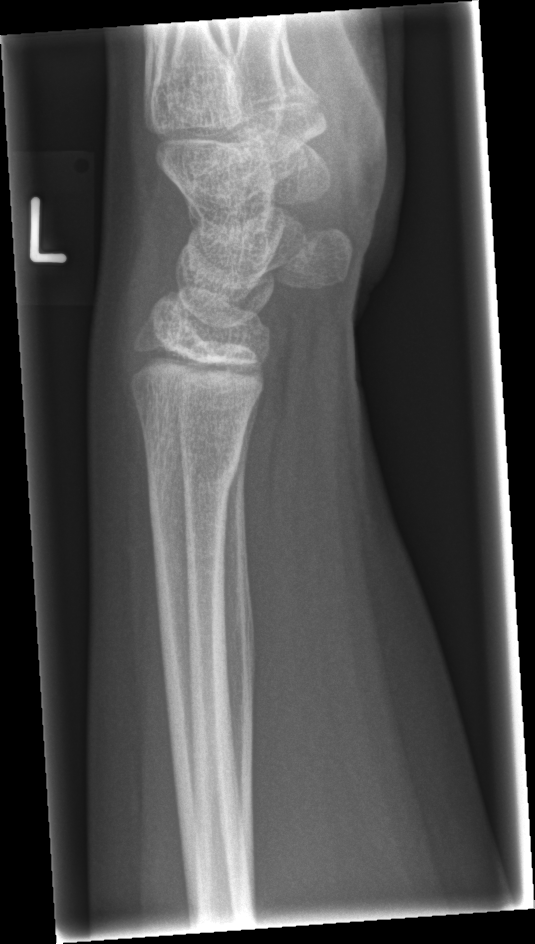 Left pediatric wrist radiograph | lat projection | female, 10.3 yo | presentation radiograph | image width 77.0 mm
Bone fracture — <143,432>-<249,510>.
AO code 23r-M/2.1.